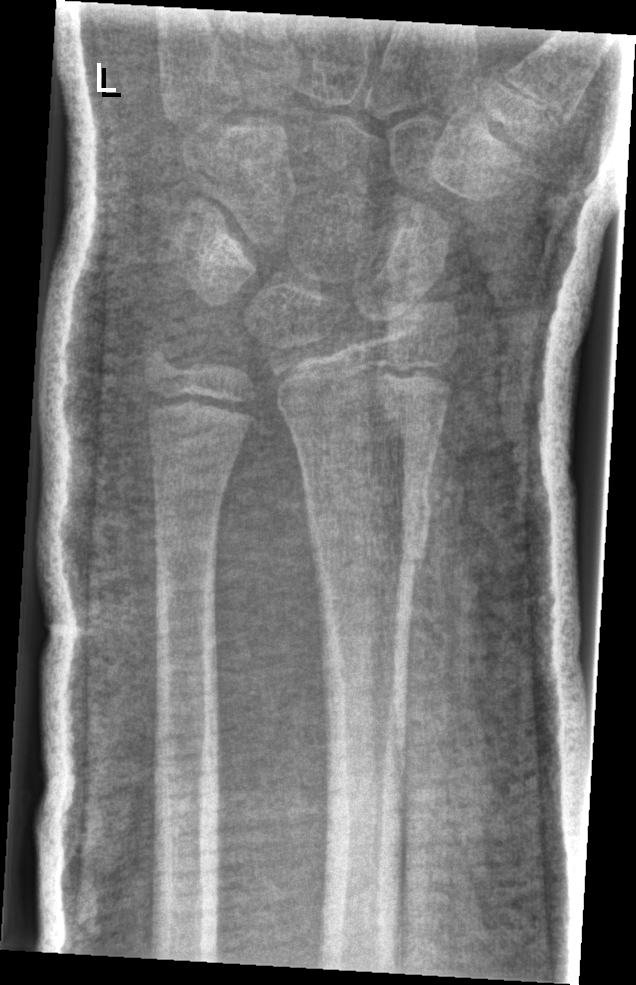

PA/AP view; L wrist XR; in cast:
Coordinates are [x1, y1, x2, y2] in image pixels. Bone fracture — [x1=305, y1=488, x2=434, y2=579].